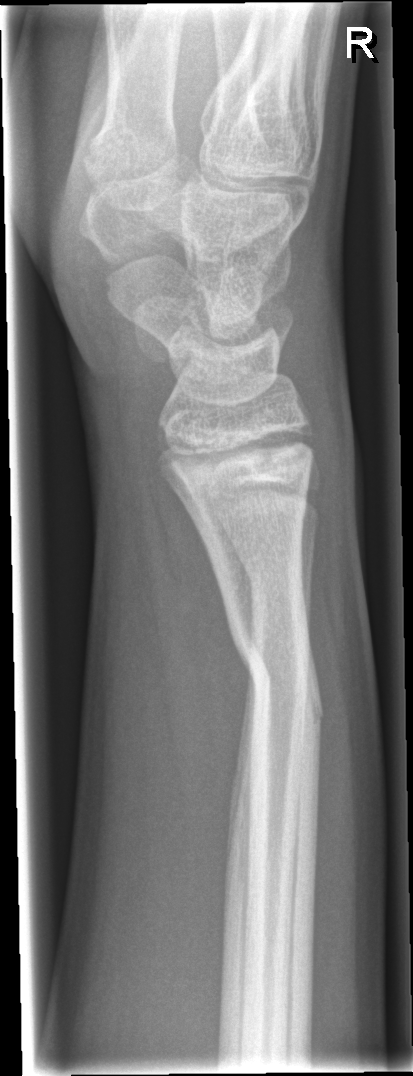

Lateral projection | R pediatric wrist radiograph —
Two fractures at (225, 620, 326, 739) (235, 549, 315, 601). Fracture classified AO/OTA 23r-M/3.1; 23u-M/2.1.